Lat projection; L pediatric wrist radiograph: 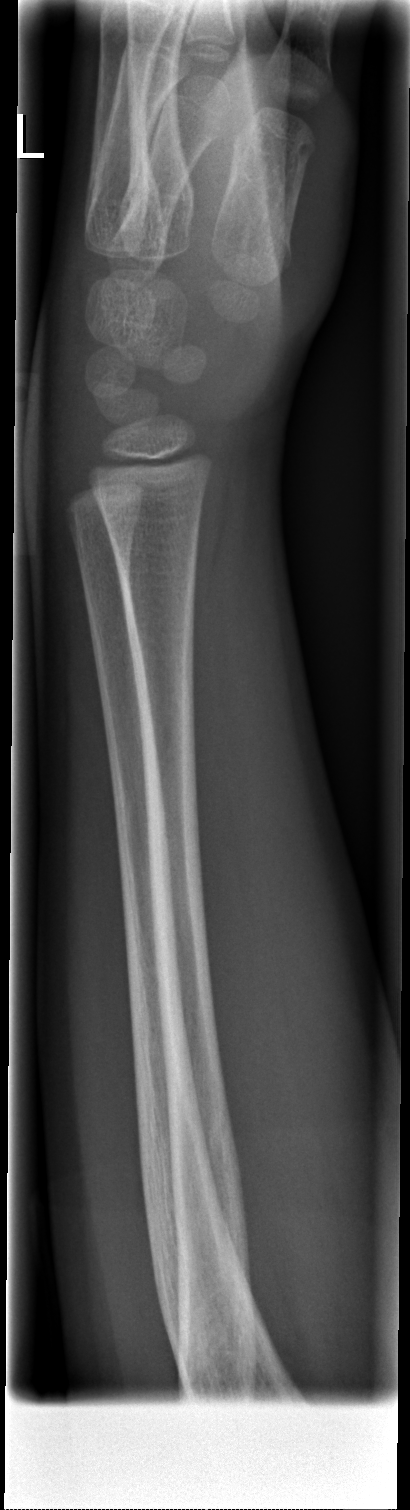
* No fracture annotation.